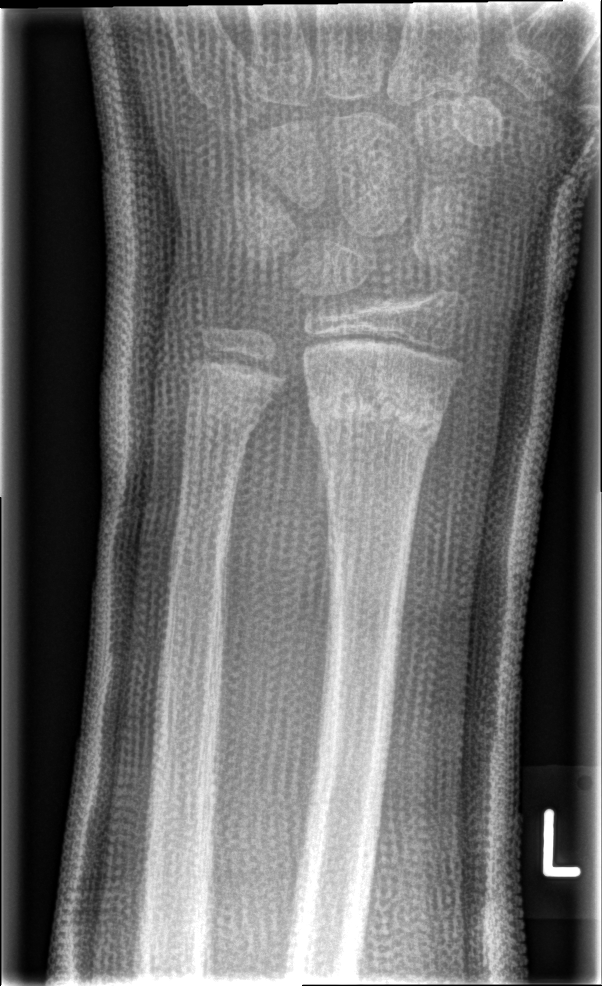
PA/AP; left wrist pediatric wrist radiograph; pediatric patient (male, age 10.1); subsequent exam; image width 86.7 mm; 602x986
Findings: AO/OTA classification: 23-M/2.1. Fractures — 301,365,448,457 | 181,388,265,446.